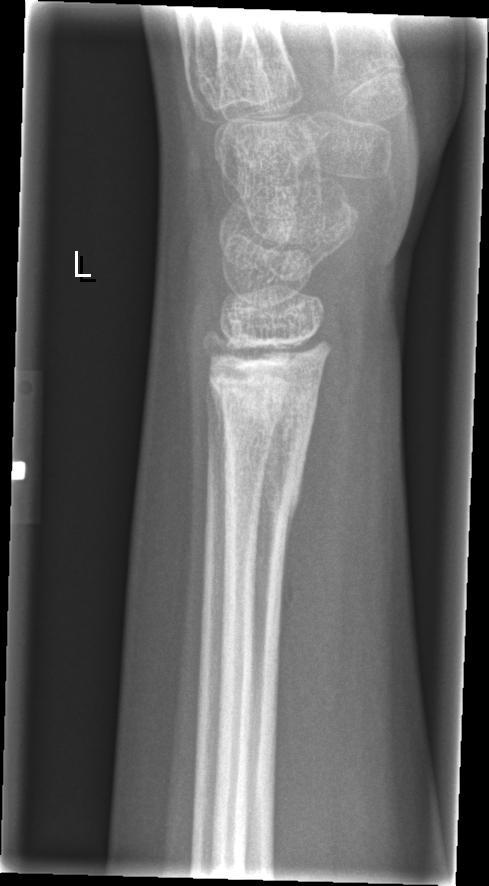 Lateral projection, left wrist X-ray, 489x886 —
FINDINGS — Fracture — 207 366 324 525. AO/OTA classification: 23r-M/3.1. Osteopenic.